Lateral; left wrist XR; pediatric patient (boy, age 17.4); detector: Siemens; 468 x 1380 px. 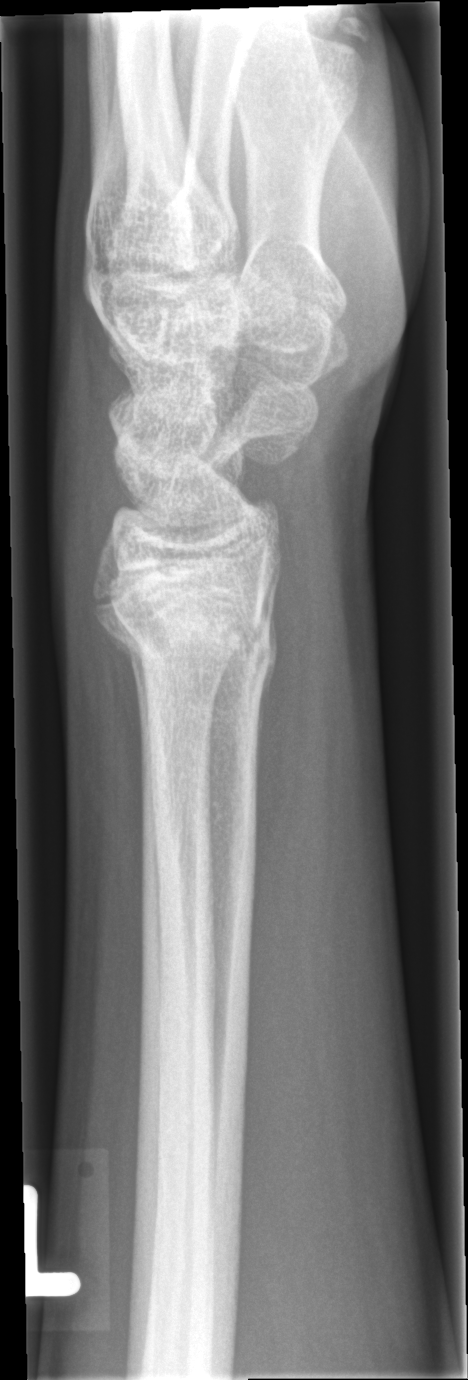
Periosteal reaction = 1 @ (left=256, top=549, right=281, bottom=787)
Fracture = (left=105, top=597, right=283, bottom=692)
Osteopenia = present
AO classification = 23r-M/3.1